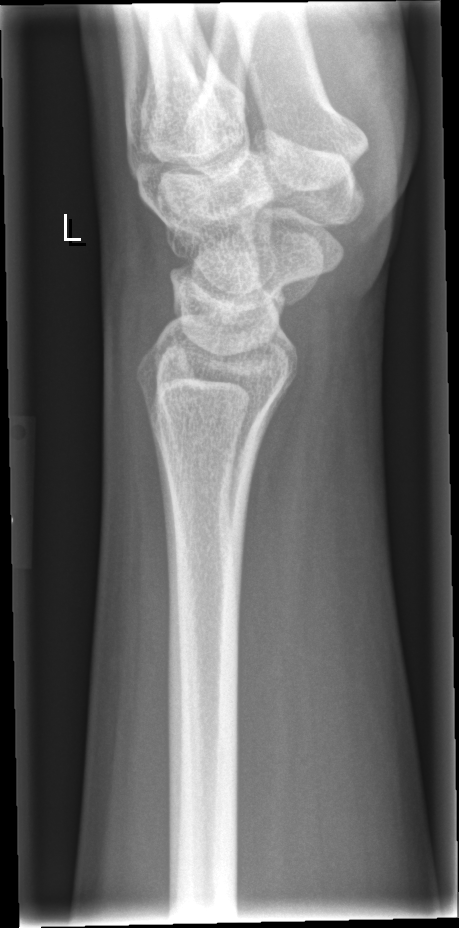
Left wrist plain film; lateral view; 66.1 mm image width
fracture: none labeled